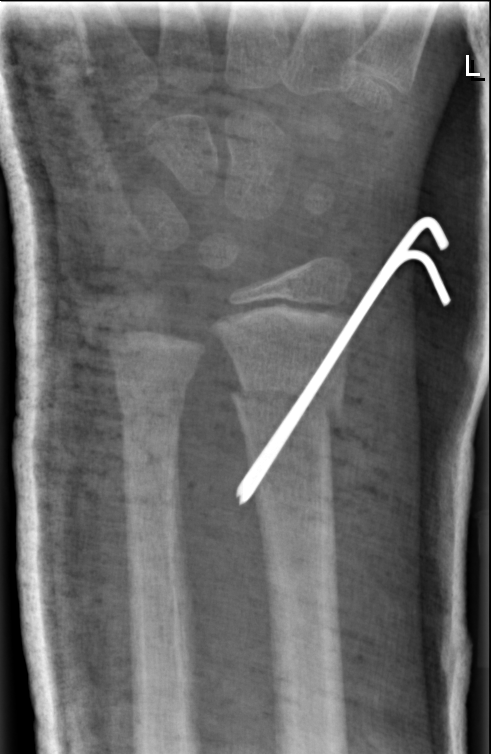

Left wrist X-ray; PA view; 6.7y M; follow-up study; imaged through cast; 491 x 754 px
FINDINGS: Two Fx at (226, 368, 349, 433), (111, 372, 189, 426). Metallic hardware — (229, 200, 464, 508).